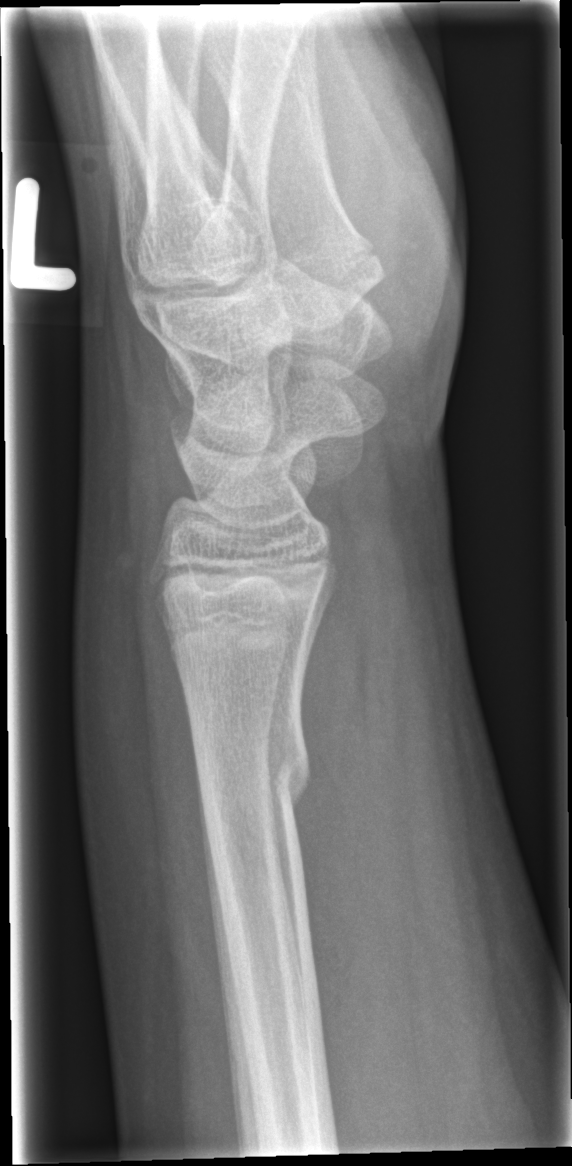
L wrist plain film | lateral projection —
Bounding boxes in image-pixel xyxy. AO code 23r-M/2.1. Bone fracture: <189,724>-<313,824>. Positive pronator fat-pad sign identified at <298,529>-<384,1047>.